Rt pediatric wrist radiograph, posteroanterior, pediatric patient (boy, age 11.2), cast present:
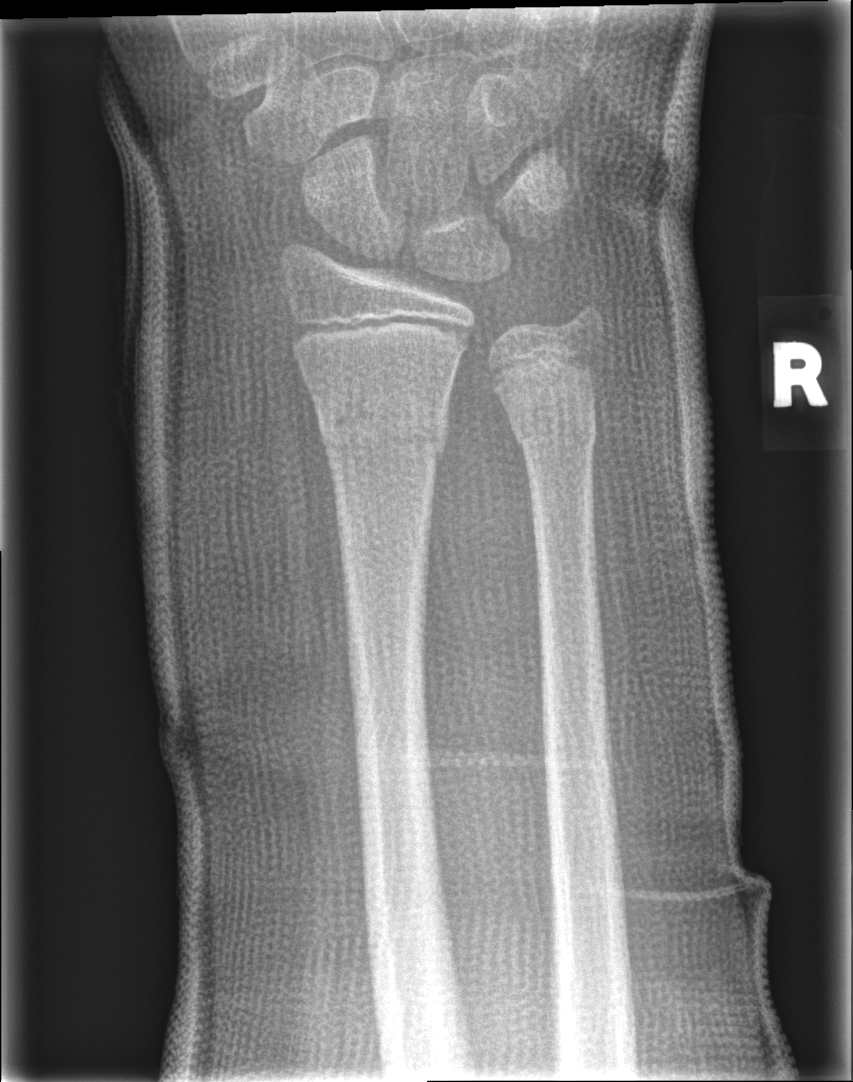 fracture: 310 374 453 467; 507 397 601 458